Lt pediatric wrist radiograph; posteroanterior; cast in situ. 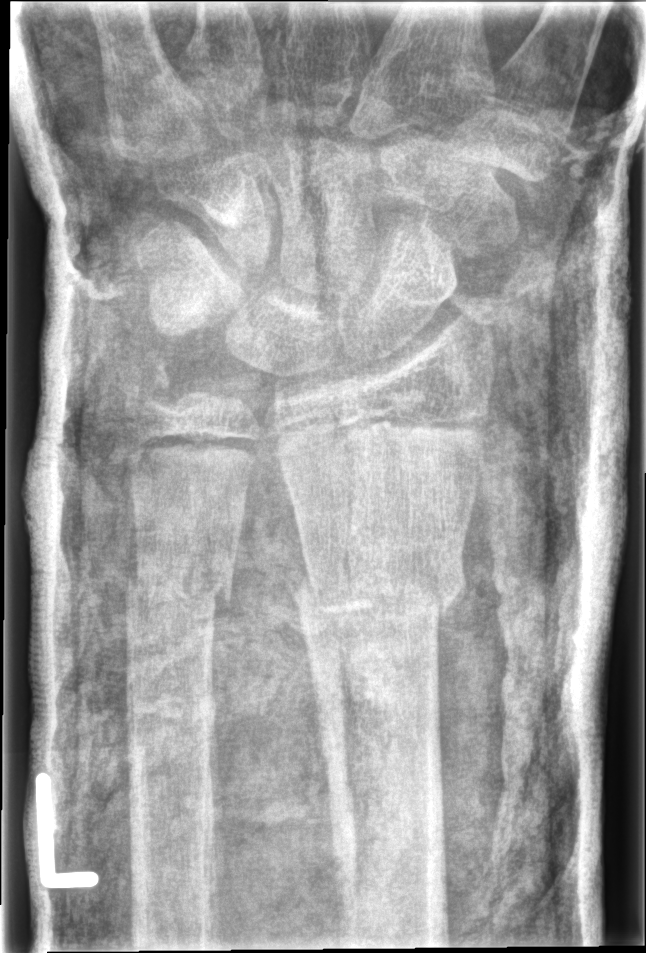 AO/OTA classification: 23-M/3.1; 23u-E/7.
Fracture: 290,560,466,627
  116,346,201,429
  123,563,234,622.